L wrist XR · lateral projection · 78.9 mm image width · 548x1238 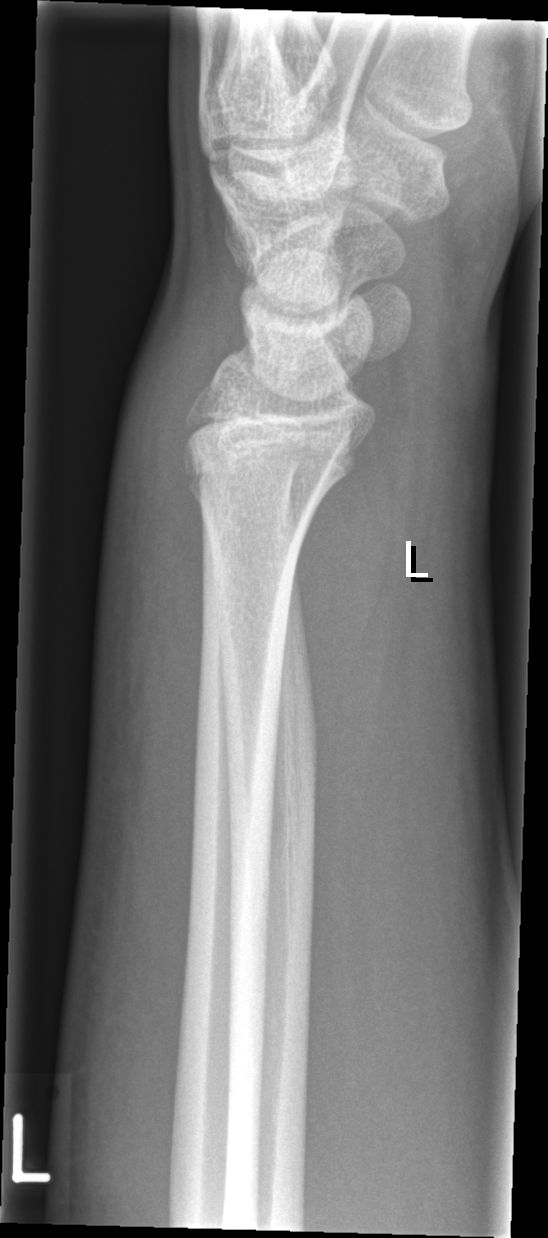
bone fracture = [169, 399, 374, 516]
pronator sign = 1 @ [293, 412, 400, 733]
soft tissue abnormality = 1 @ [81, 289, 216, 956]
AO code = 23r-E/2.1; 23u-E/7